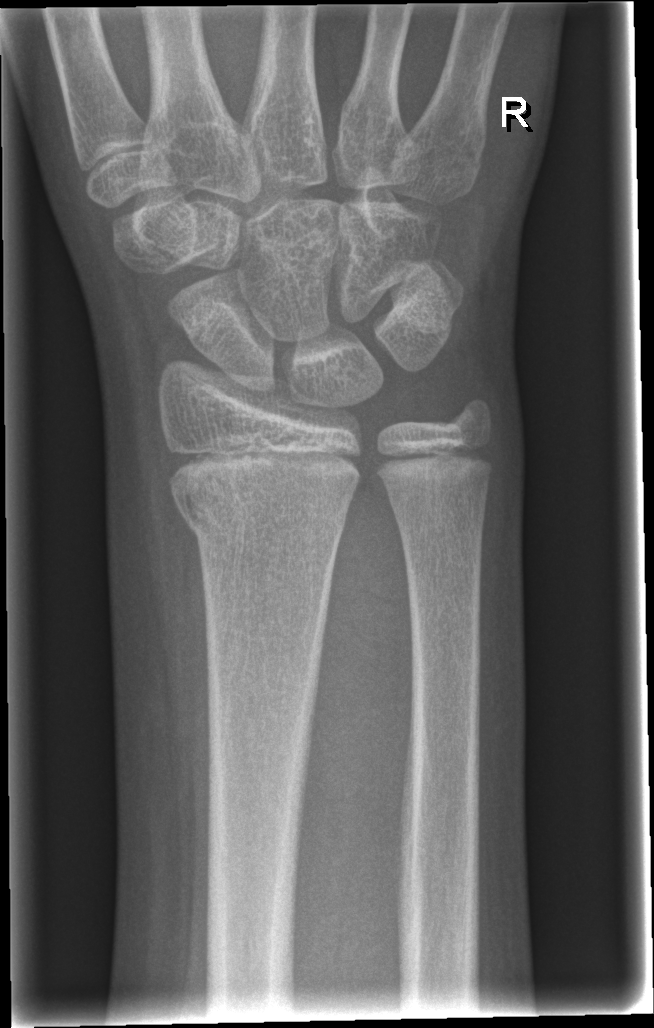 AP view; right pediatric wrist radiograph; initial study:
{"_coords": "pixel coordinates, top-left origin, xyxy", "fracture": "<166,466>-<359,551>"}